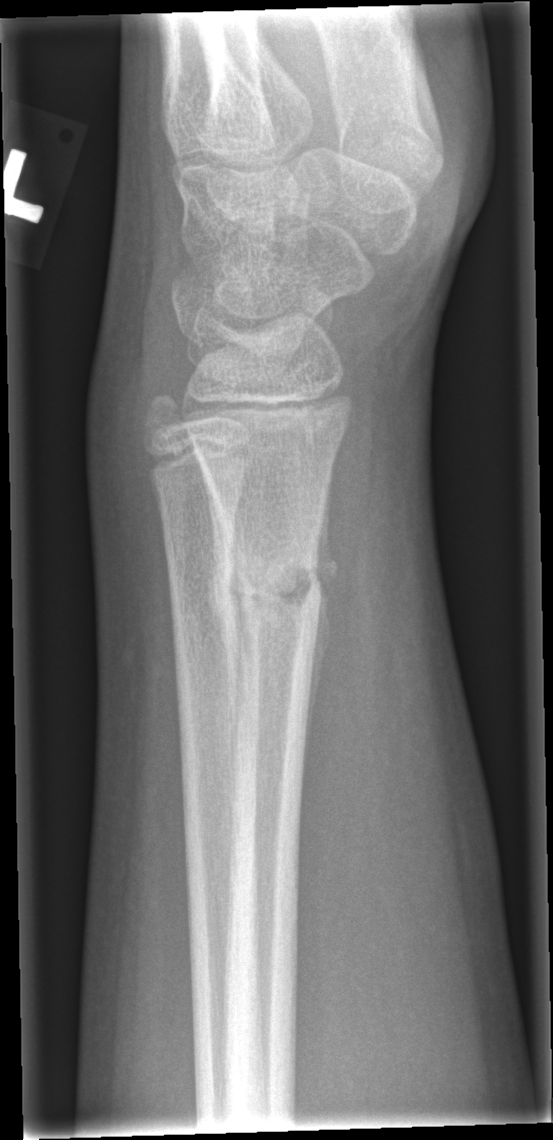
Lateral projection; L wrist radiograph; male, 13.2 yo:
Pixel coordinates, top-left origin, xyxy. AO/OTA classification: 23r-M/3.1; 23u-E/7. Osteopenic. Periosteal reaction — bbox(303, 462, 339, 778) bbox(207, 482, 246, 762). Bone fracture identified at bbox(214, 540, 326, 629); bbox(139, 386, 195, 444).